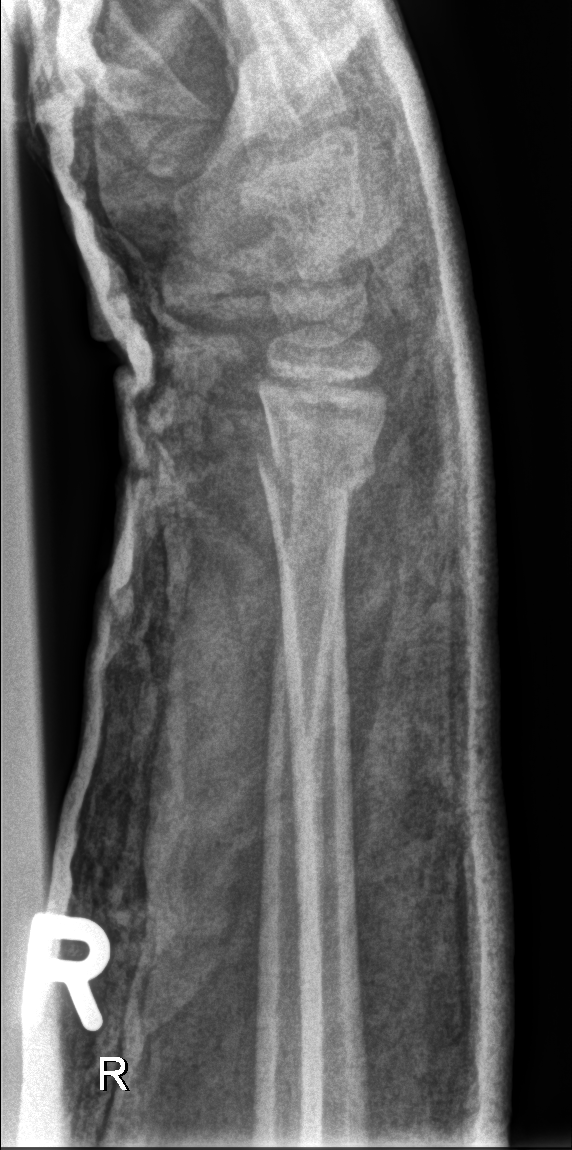

Lat | Rt plain radiograph of the wrist | 10.1-year-old boy | cast present | 82.4 mm image width.
Fracture = (255, 429, 380, 504)
AO/OTA = 23r-M/3.1; 23u-M/2.1; 23u-E/7